Lateral projection · left wrist X-ray
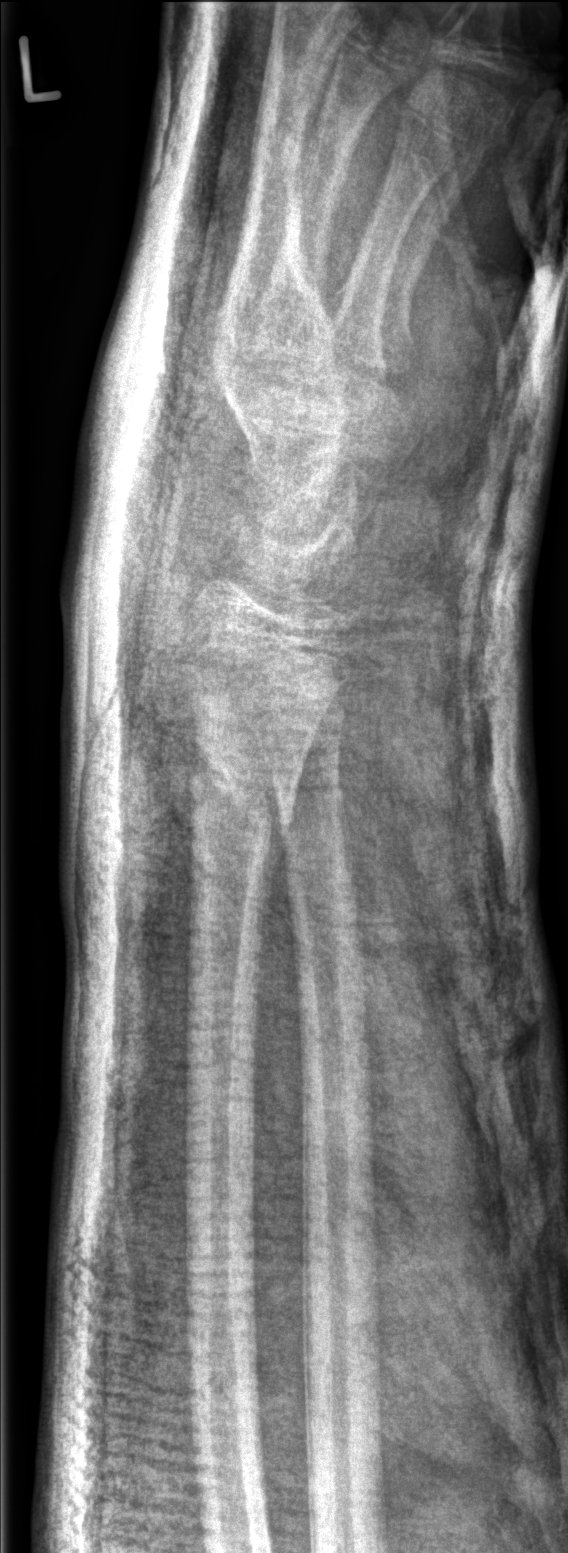
Bone fracture: (left=177, top=729, right=304, bottom=851).